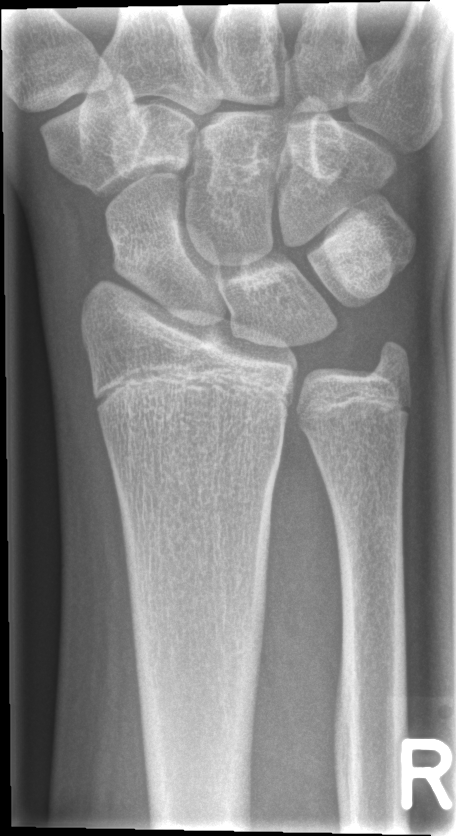

Rt wrist X-ray | posteroanterior | pediatric patient (girl, age 16.6) | presentation radiograph.
Findings: No fracture bounding box.